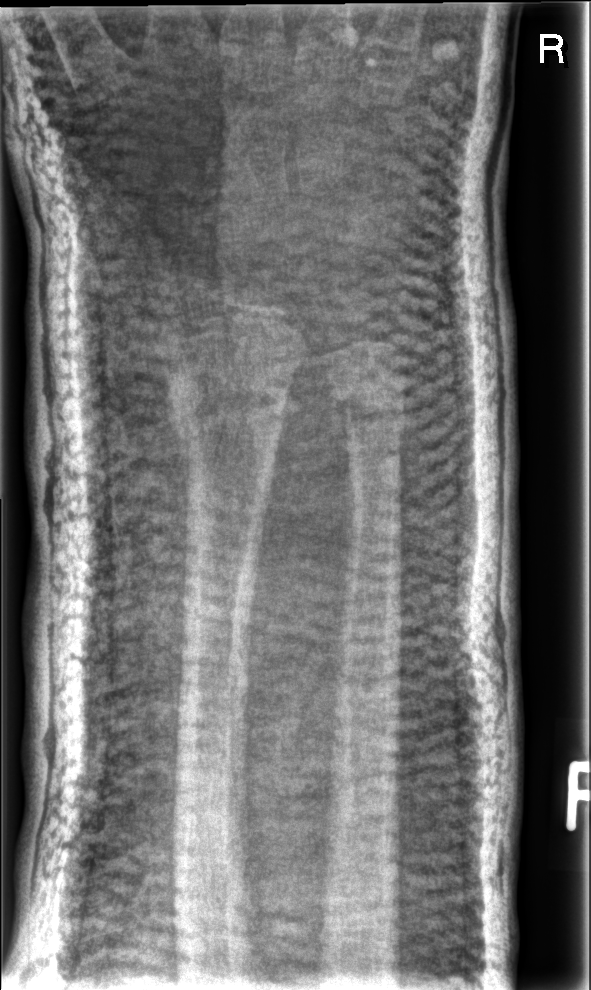 Frontal projection; Rt wrist radiograph; age 8.3 y, male; follow-up study; acquired on Siemens; image 85.1 mm wide:
Two Fx at (163, 366, 294, 440), (335, 397, 410, 437).